R wrist plain film | posteroanterior projection | female, 9.7 yo | presentation radiograph 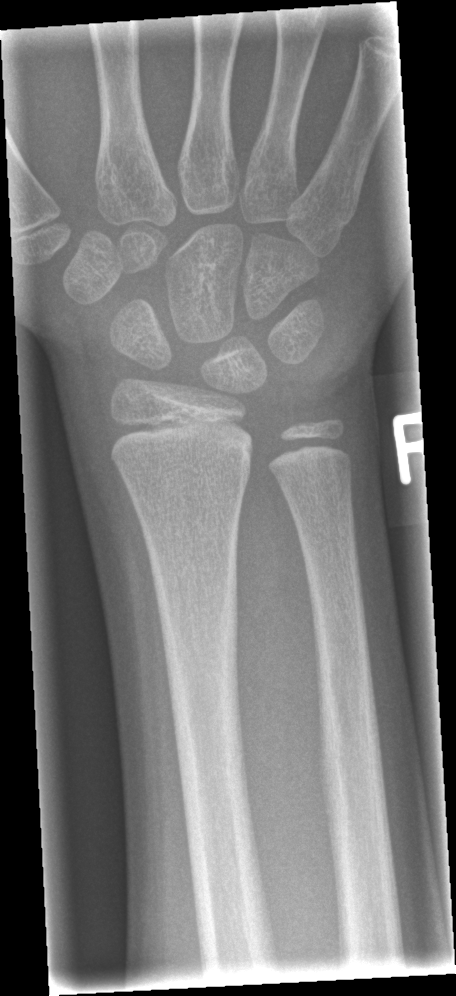
Q: Any fracture seen?
A: No Fx annotated